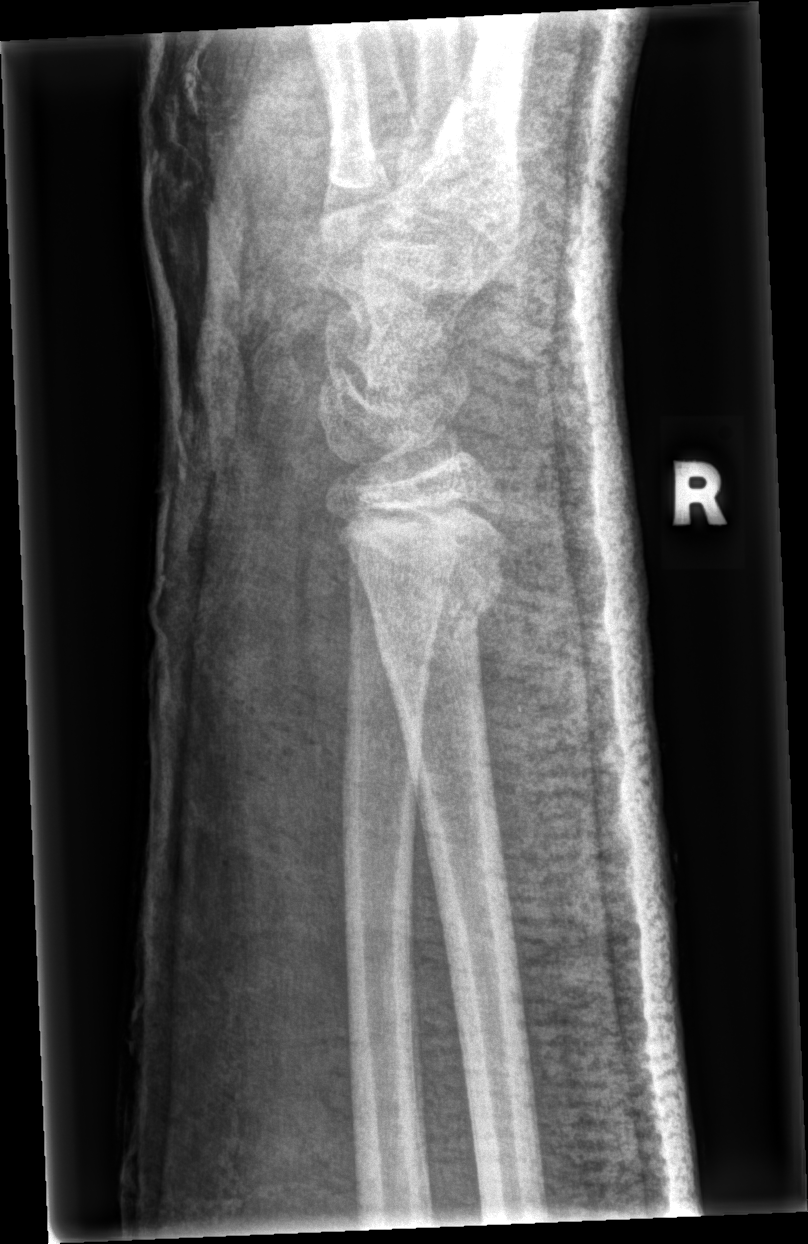
Lat | right wrist XR | 808x1244:
Fracture — 363 541 510 677.